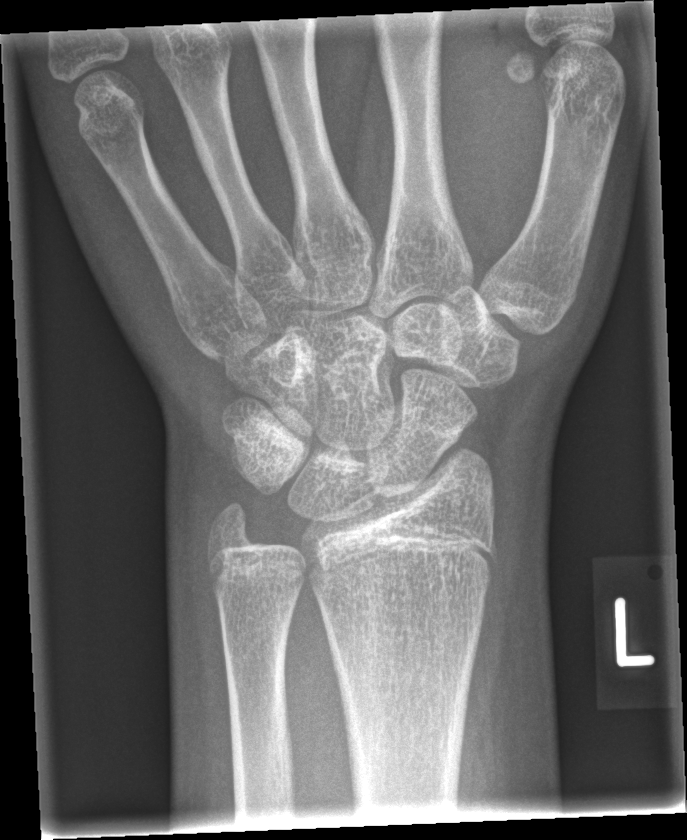
Posteroanterior · left pediatric wrist radiograph · 14.7y F · Siemens
Fx: none labeled